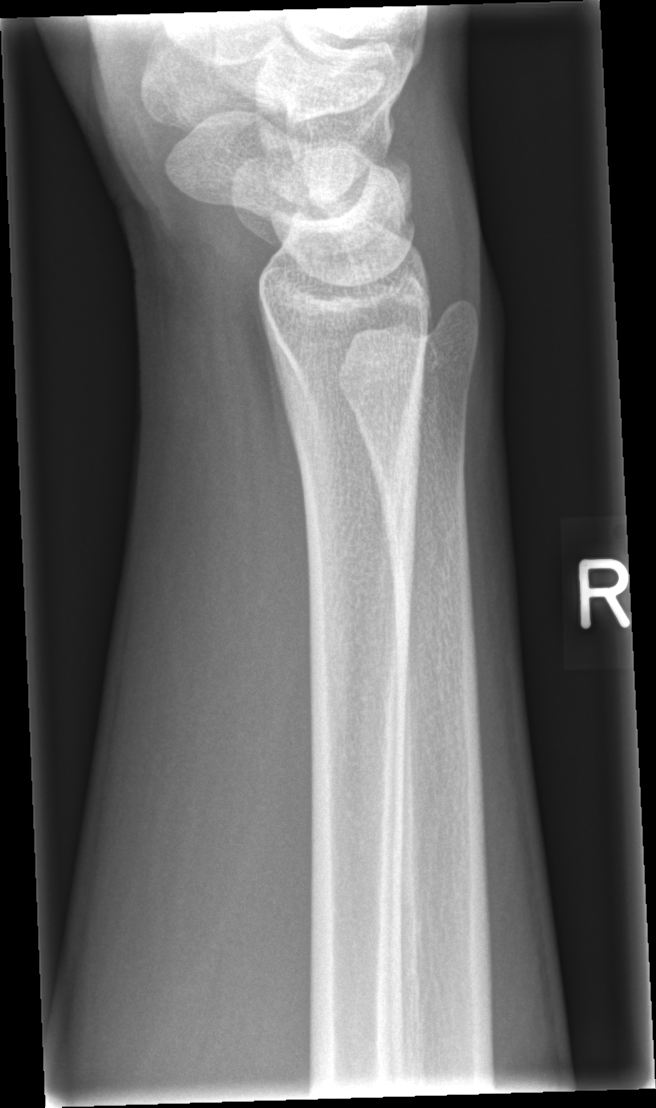

R wrist XR | lateral view | acquired on Siemens.
Findings: No fracture bounding box.